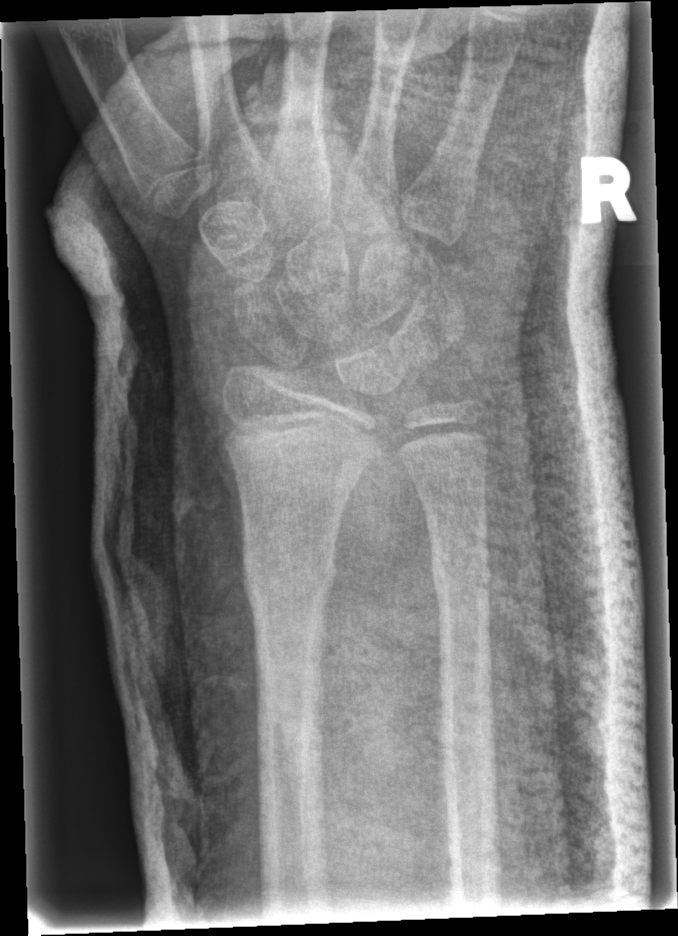
Right wrist plain film, posteroanterior view, 10.4y F, in cast.
Q: What is the AO/OTA classification?
A: AO/OTA classification: 23-M/2.1
Q: Fracture present?
A: Fx — (left=235, top=527, right=341, bottom=613), (left=424, top=529, right=494, bottom=610)